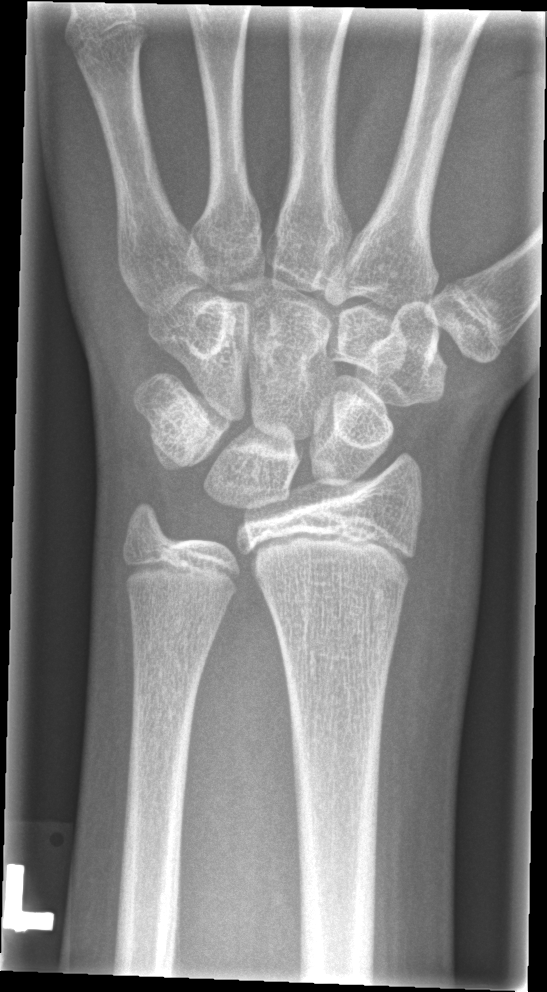 PA/AP · Lt wrist radiograph · pediatric patient (female, age 12.8) —
FINDINGS — Fx: none.